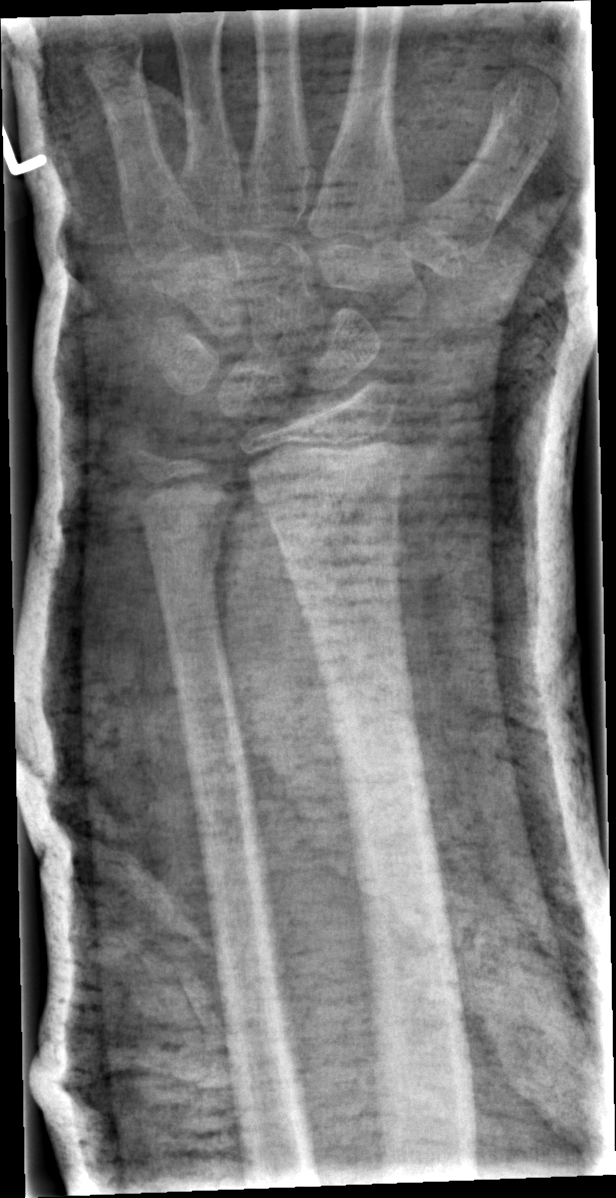

Lt wrist plain film · PA/AP projection
  # pixel coordinates, top-left origin, xyxy
  ao: 23r-M/3.1; 23u-M/2.1
  fracture: 1 @ [138, 522, 229, 582]